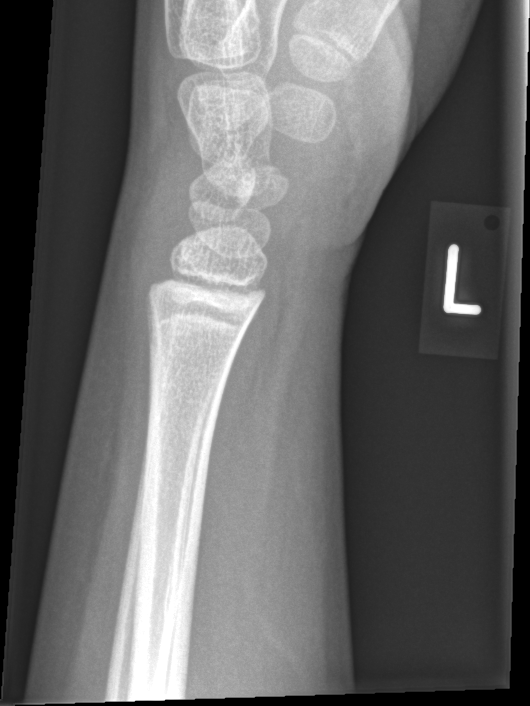
Lateral, Lt wrist XR, 9.6y M —
Bone fracture: none labeled